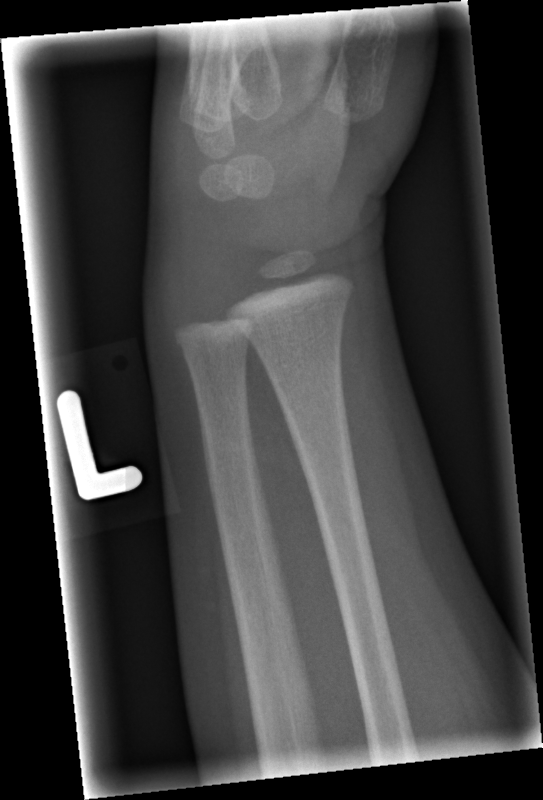 AP · left wrist plain film · 2.7y M · presentation radiograph:
fracture = none labeled